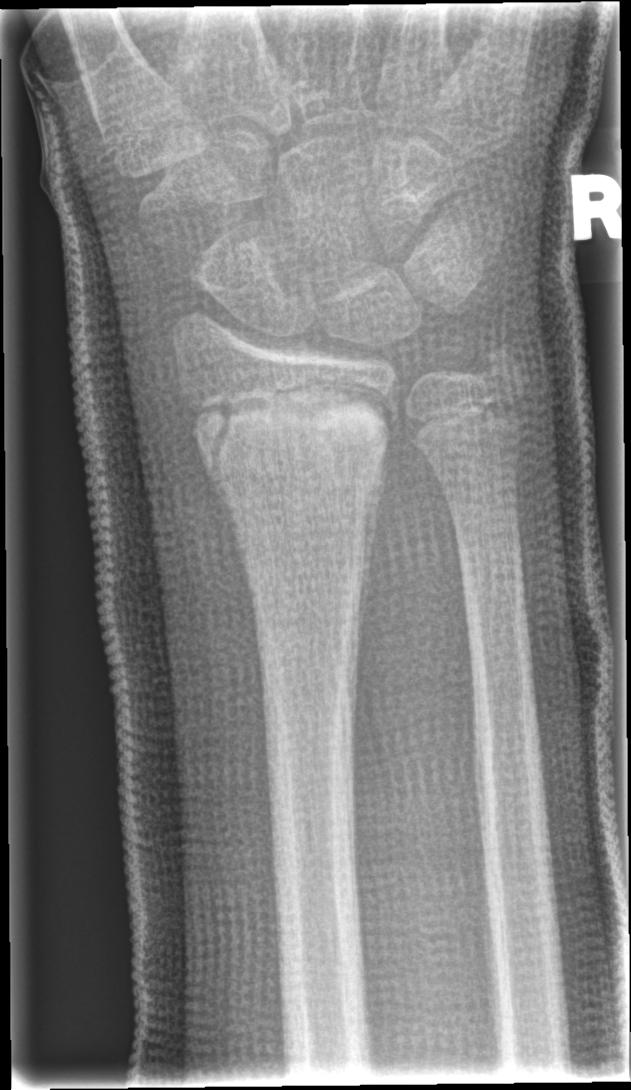 PA/AP; right wrist radiograph; pediatric patient (male, age 14.1); imaged through cast; Siemens; 631x1090.
• Bounding boxes in image-pixel xyxy.
• AO/OTA classification: 23-E/2.1; 23u-E/7.
• Fx: (left=179, top=371, right=400, bottom=483), (left=473, top=341, right=528, bottom=398).